Frontal view | left wrist XR | presentation radiograph — 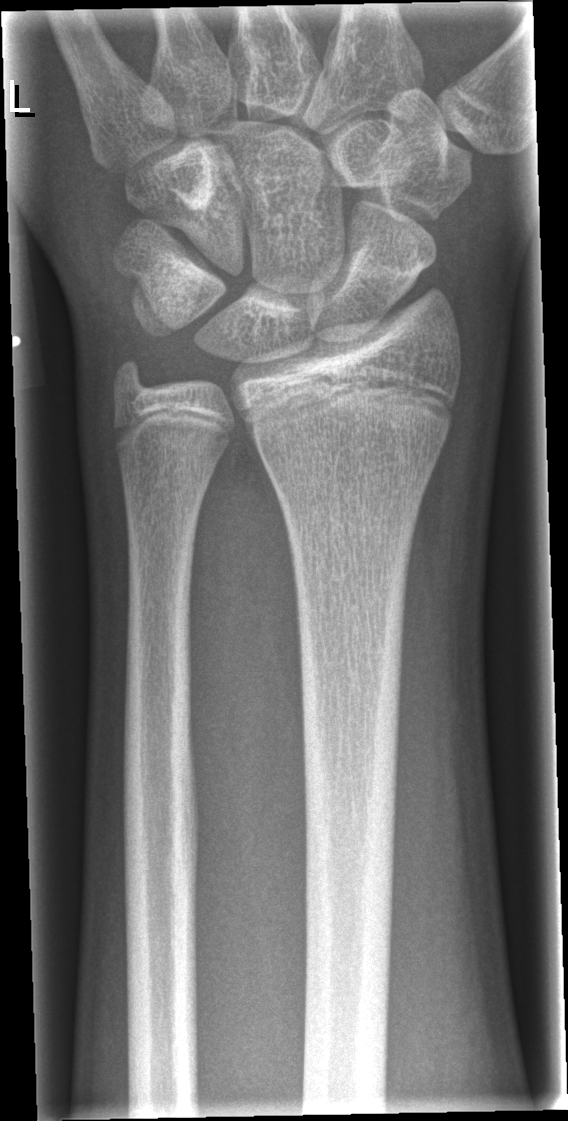

Fx = none labeled